Left wrist plain radiograph of the wrist · lateral projection · pediatric patient (girl, age 8.7) — 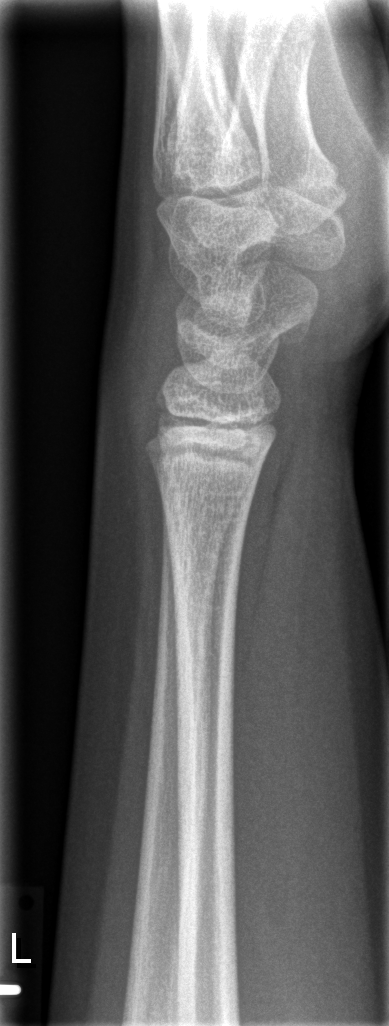 * Fracture: none labeled.